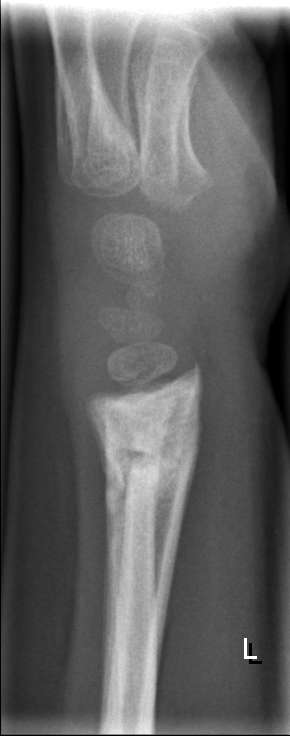 Lat view · Lt wrist plain film · male, 4.7 yo:
Fx — bbox(79, 378, 208, 504).
Osteopenia.